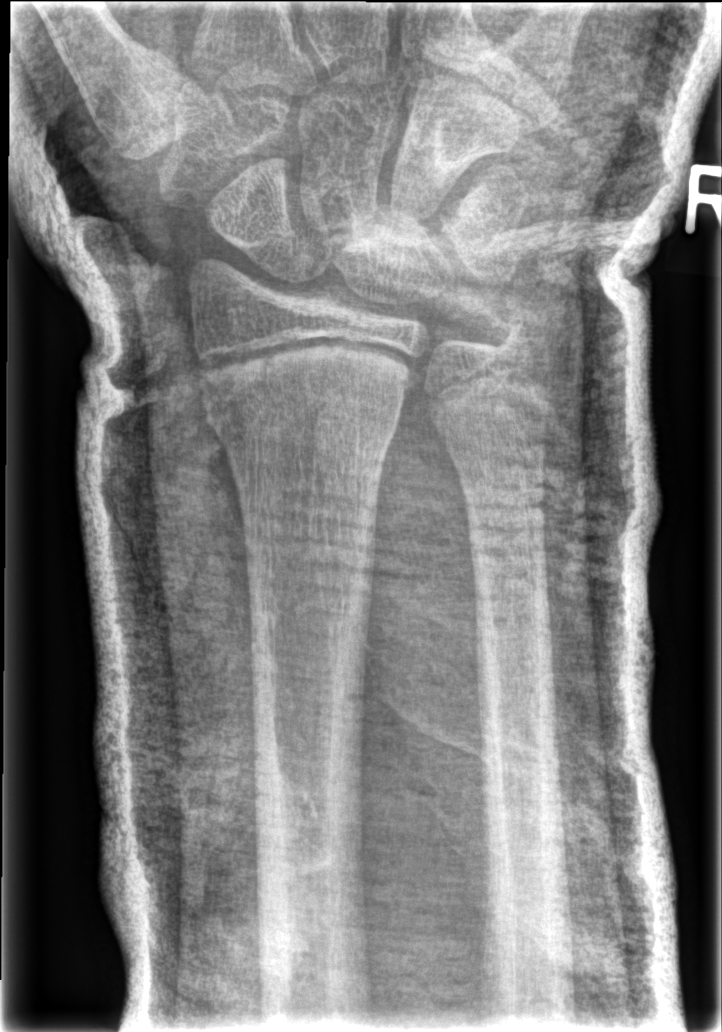

AP; right wrist radiograph; age 16.2 y, male; detector: Siemens; image width 104.0 mm
(pixel coordinates, top-left origin, xyxy)
AO classification = 23r-M/3.1; 23u-E/7
Fx = 1 @ 197,368,410,459